Right wrist pediatric wrist radiograph | lat view | pediatric patient (female, age 4.6) | imaged through cast | 366 by 678 pixels
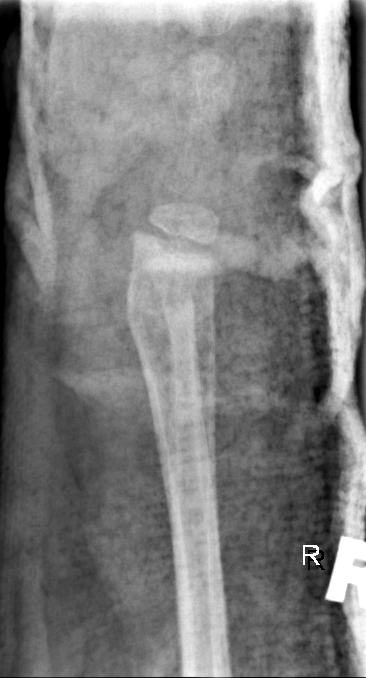
FINDINGS: Fracture classified AO/OTA 23-M/3.1. Fractures — <120,288>-<179,342>; <162,297>-<217,337>.